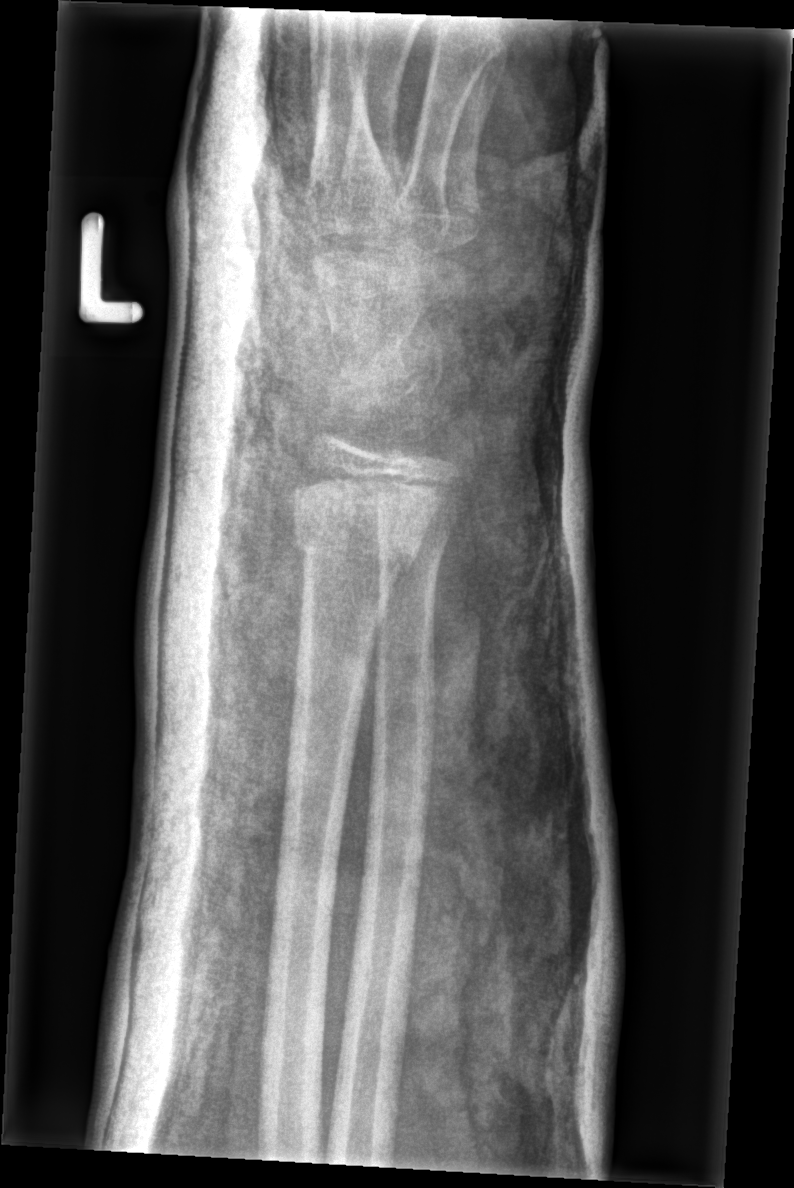

Lateral | left wrist radiograph | follow-up | imaged through cast | 794x1188:
FINDINGS: Fracture classified AO/OTA 23r-M/3.1. Fracture identified at 289 508 423 578.